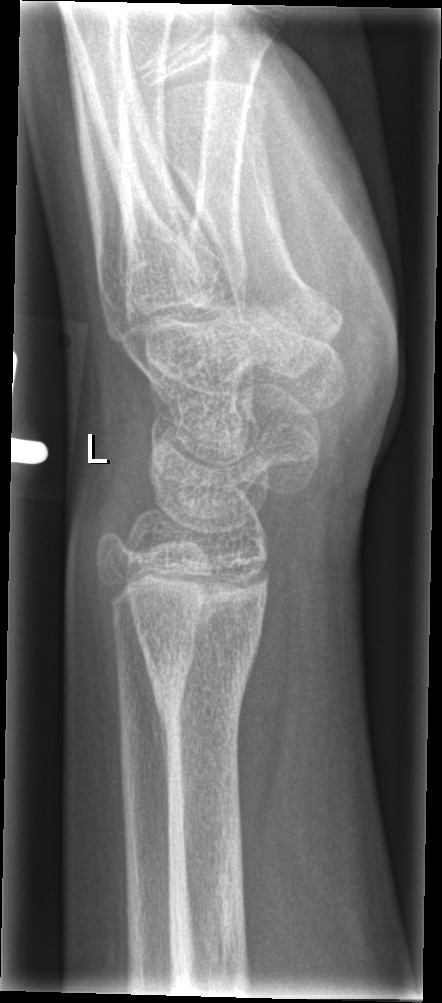 Lateral view; left pediatric wrist radiograph; boy, 13 yo; image width 63.6 mm —
FINDINGS: Fracture identified at 124,565,272,735. Osteopenic. Fracture classified AO/OTA 23r-E/2.1.